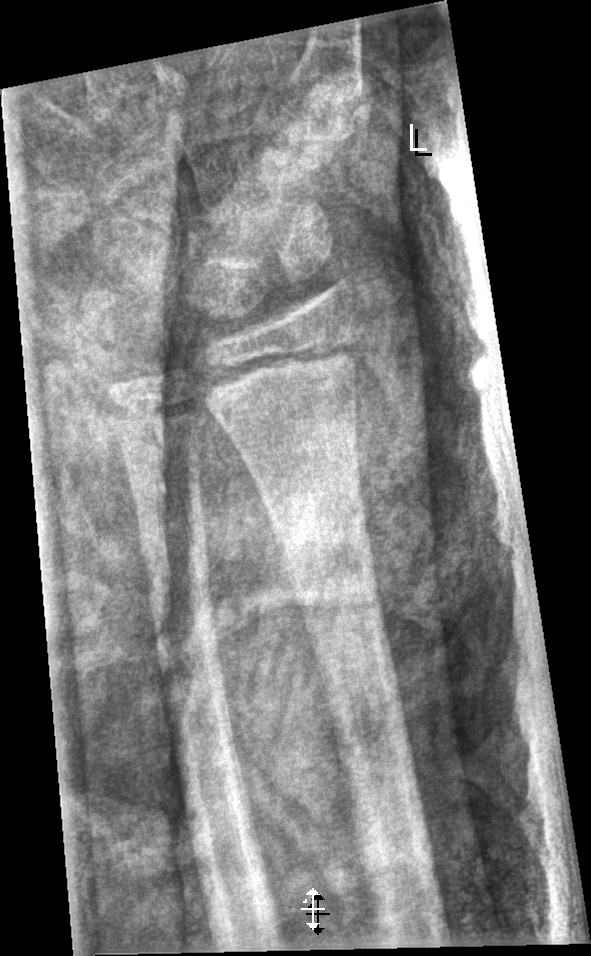

Posteroanterior view, left wrist plain film, age 9.8 y, boy, cast in situ, detector: Siemens —
AO/OTA classification: 23u-M/2.1.
Fx: present but not clearly seen in this view.